Left wrist X-ray | lat projection | age 8 y, boy | 476 by 809 pixels — 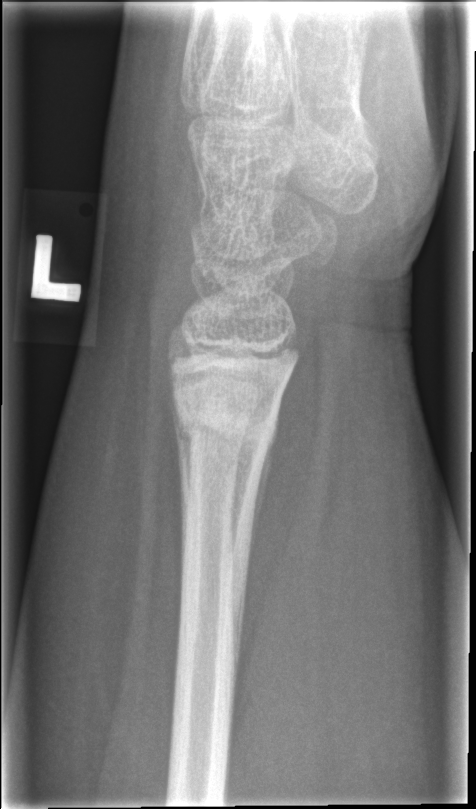 Osteopenic.
AO/OTA classification: 23r-M/2.1.
Periosteal reaction — <246,389>-<284,584>.
Fracture: <173,391>-<280,456>.